Right wrist X-ray | lateral view —

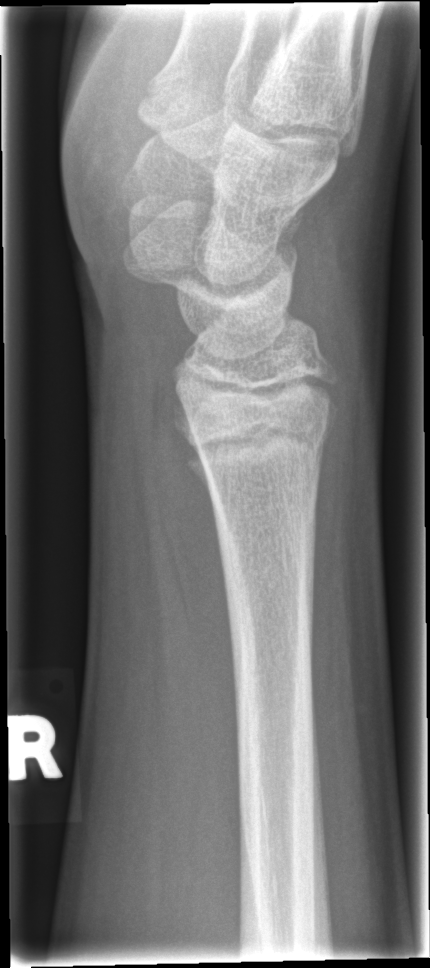
Coordinates are [x1, y1, x2, y2] in image pixels.
Fracture — [x1=183, y1=405, x2=340, y2=480].